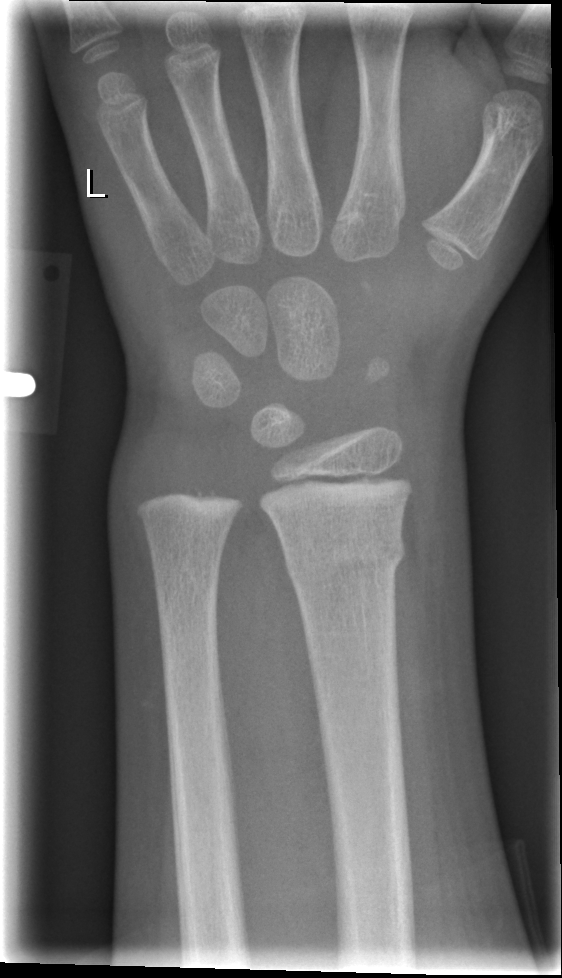 Frontal | left wrist plain radiograph of the wrist | 6.1-year-old boy —
One fracture at (275, 527, 411, 591).